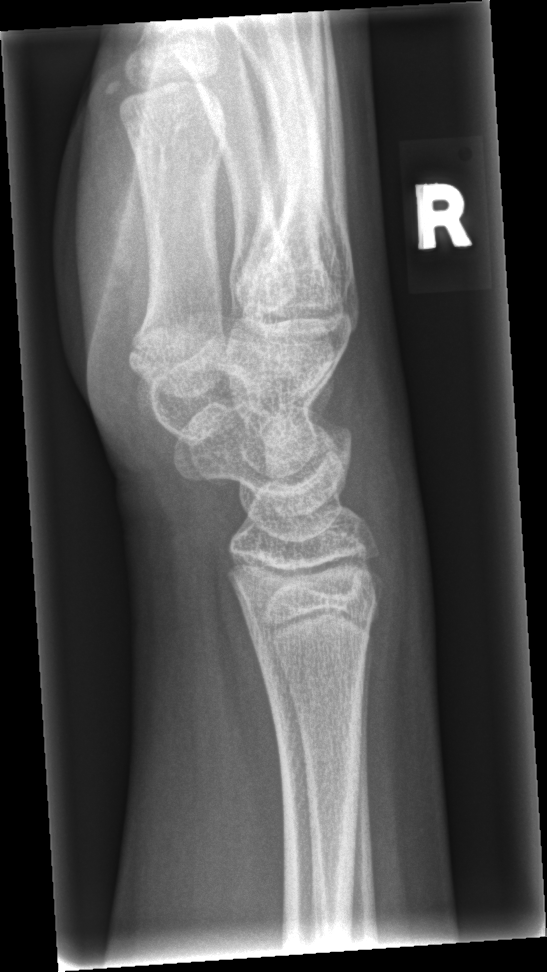
Lat projection · right wrist plain film:
- Fracture: none labeled.